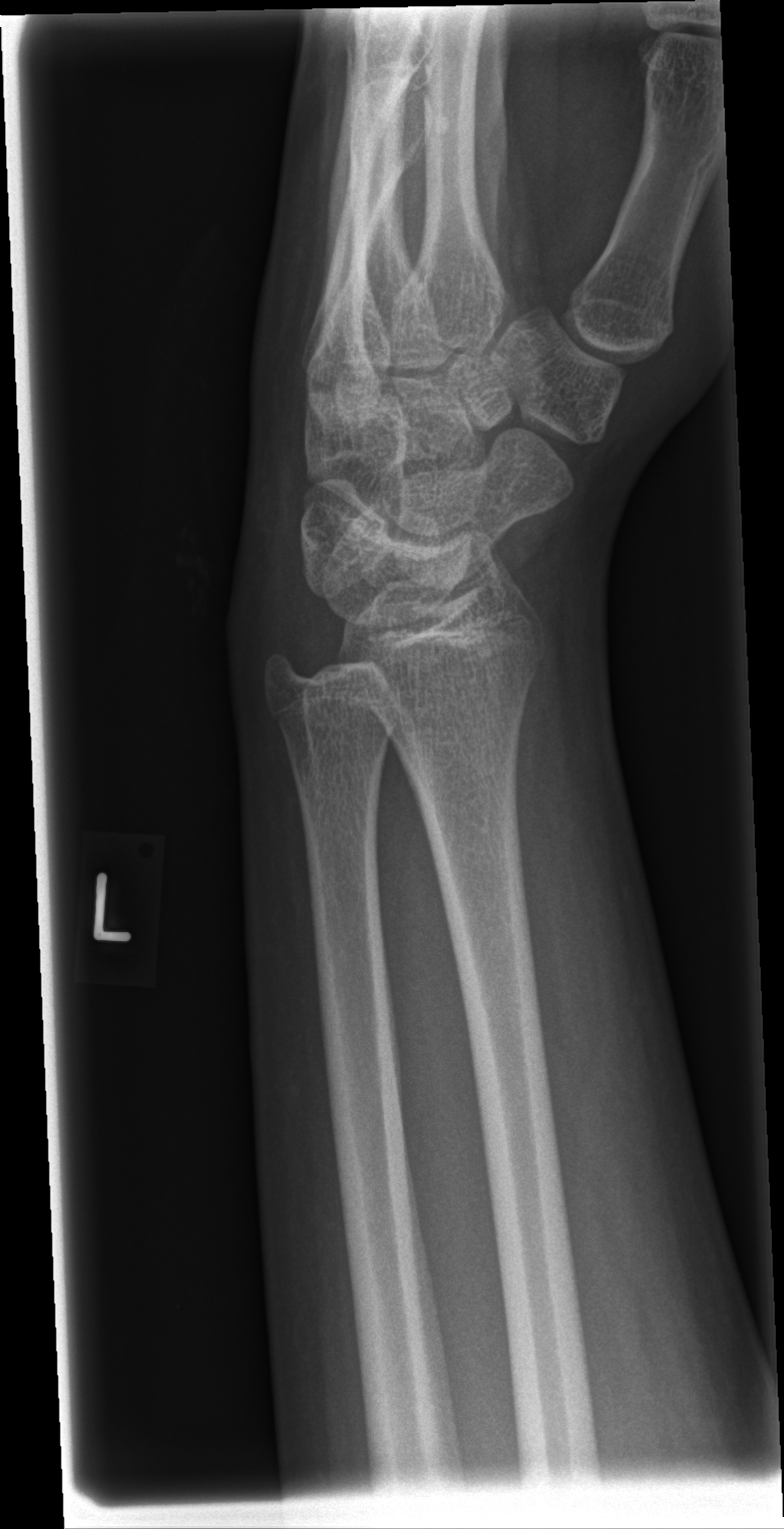
Obl | left pediatric wrist radiograph
Fx: none labeled